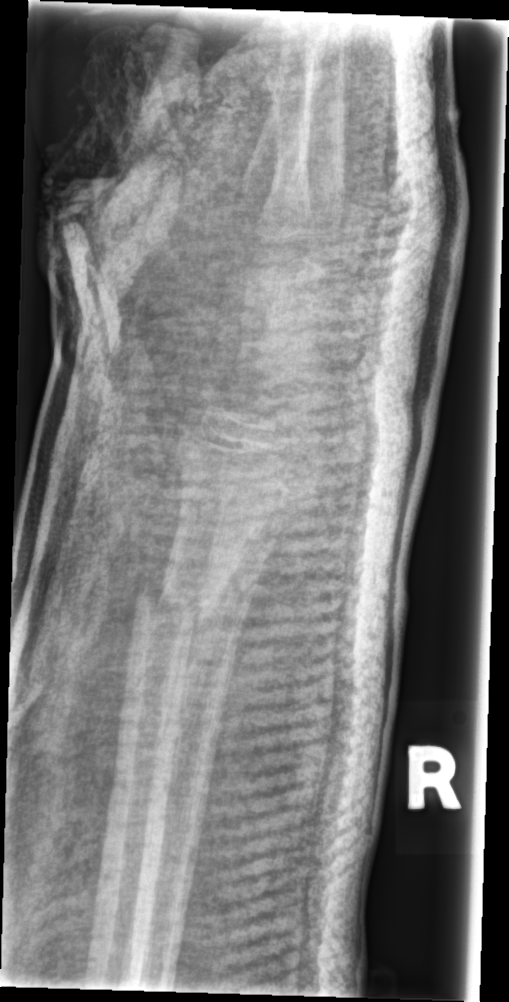

Right wrist pediatric wrist radiograph | lateral view | imaged through cast | 509 x 1002 px —
Coordinates are [x1, y1, x2, y2] in image pixels.
AO code 23-M/3.1.
Fx: (left=129, top=563, right=228, bottom=641).